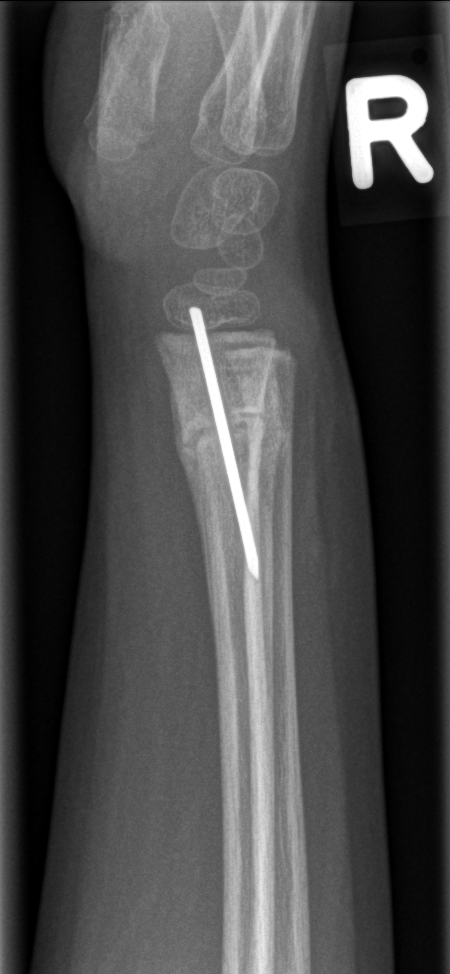
Right wrist XR, lat, age 6.8 y, boy, 450 x 974 px:
(boxes as x1,y1,x2,y2 (top-left / bottom-right, pixel units))
metallic hardware: 1 @ [x1=189, y1=302, x2=262, y2=583]
bone fracture: 1 @ [x1=171, y1=386, x2=286, y2=477]
periosteal thickening: [x1=171, y1=374, x2=214, y2=648]